Lt wrist X-ray; lateral view; pediatric patient (boy, age 15.4); subsequent exam; acquired on Siemens; image width 97.3 mm; 676 by 1189 pixels:
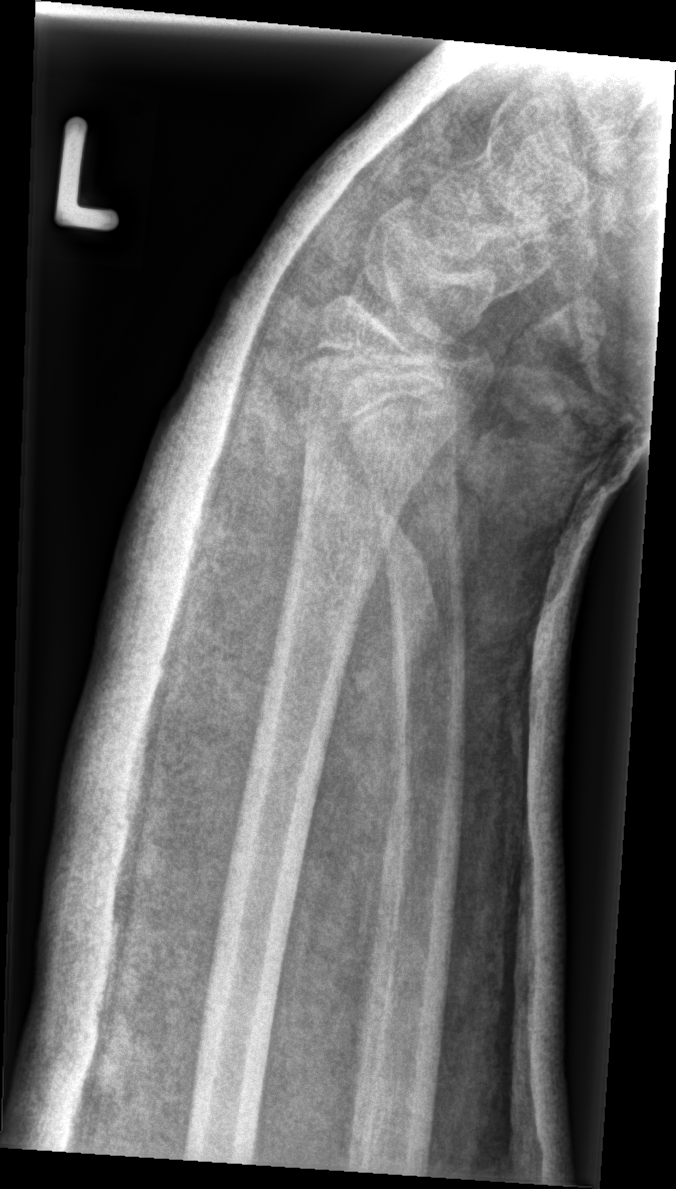 - Fracture classified AO/OTA 23r-M/3.1; 23u-E/7.
- Fracture present but not clearly seen in this view.